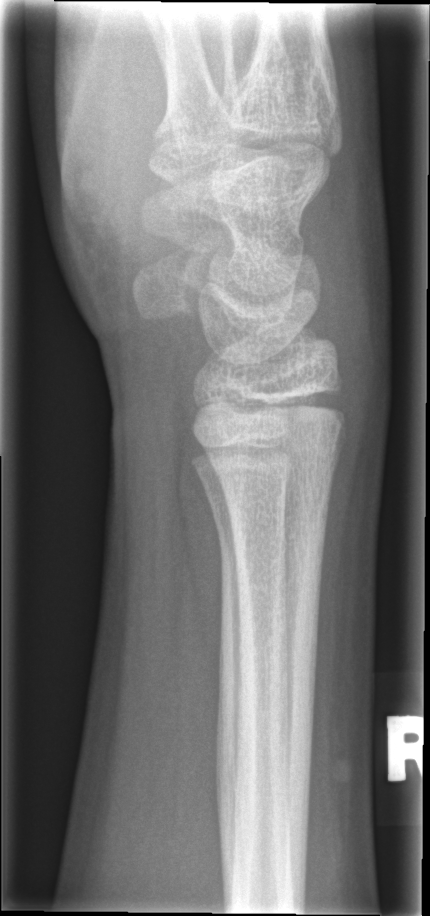 R wrist X-ray · lateral · presentation radiograph · Siemens.
No fracture bounding box.